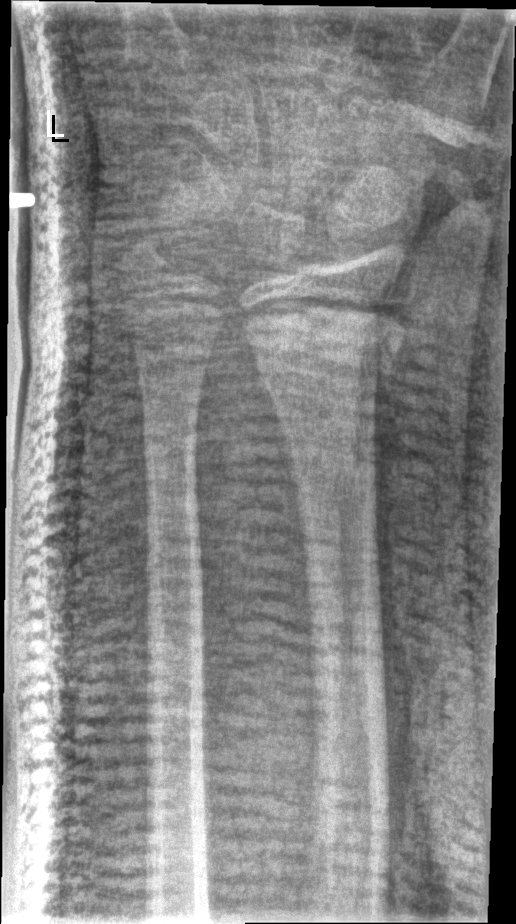
Left pediatric wrist radiograph; posteroanterior projection; age 9.8 y, girl; cast in situ; 74.3 mm image width:
AO/OTA classification: 23r-E/2.1; 23u-E/7.
Fx identified at 231,287,408,385
  117,226,180,287.